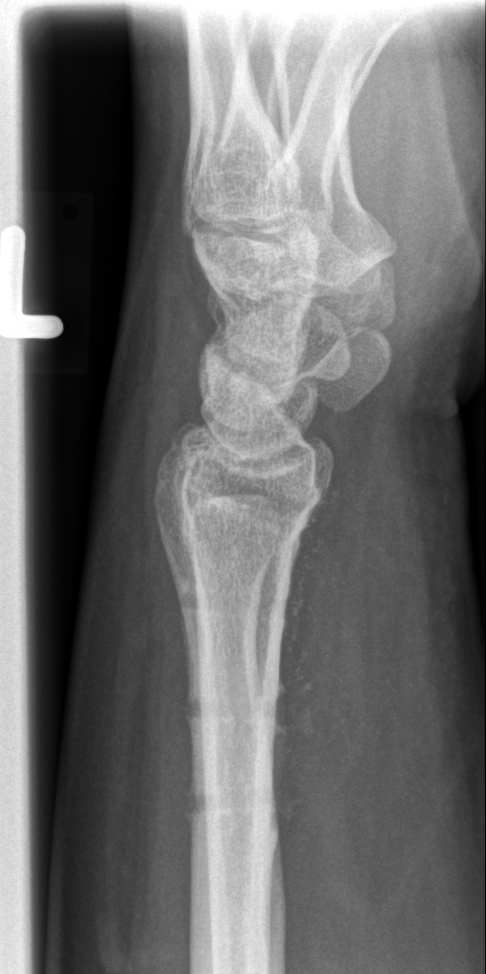

Left wrist XR, lat, pediatric patient (boy, age 17.9), 486x974:
Bone variant: [x1=173, y1=576, x2=288, y2=629]; [x1=182, y1=782, x2=289, y2=831]; [x1=184, y1=689, x2=287, y2=731].
No fracture labeled.